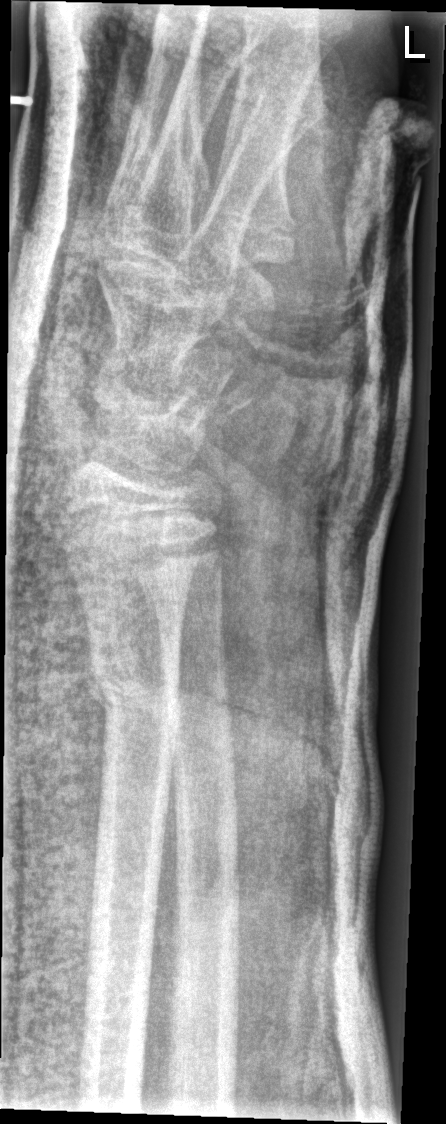
L wrist XR, lat view, pediatric patient (female, age 9.8), imaged through cast, image 64.2 mm wide, 446 by 1124 pixels:
FINDINGS: (bounding boxes in image-pixel xyxy) AO/OTA classification: 23r-M/2.1; 23u-E/1. One bone fracture at 83 662 184 754.